Left wrist XR, lat view, presentation radiograph
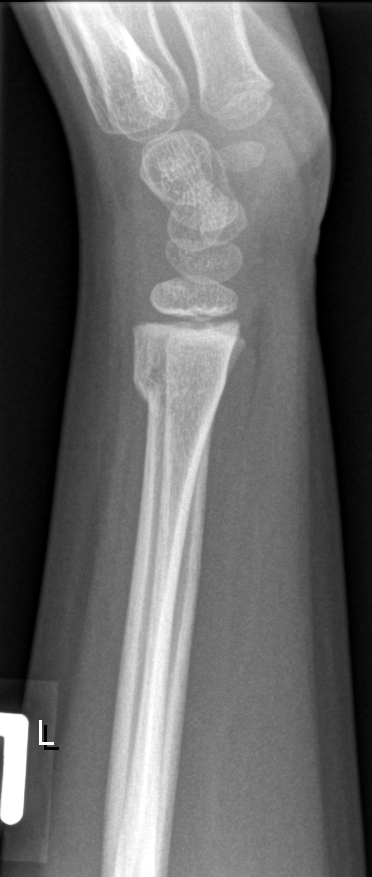
Coordinates are [x1, y1, x2, y2] in image pixels. AO code 23r-M/3.1. Bone fracture identified at [x1=131, y1=358, x2=231, y2=411].